L wrist radiograph · pediatric patient (male, age 14.2). 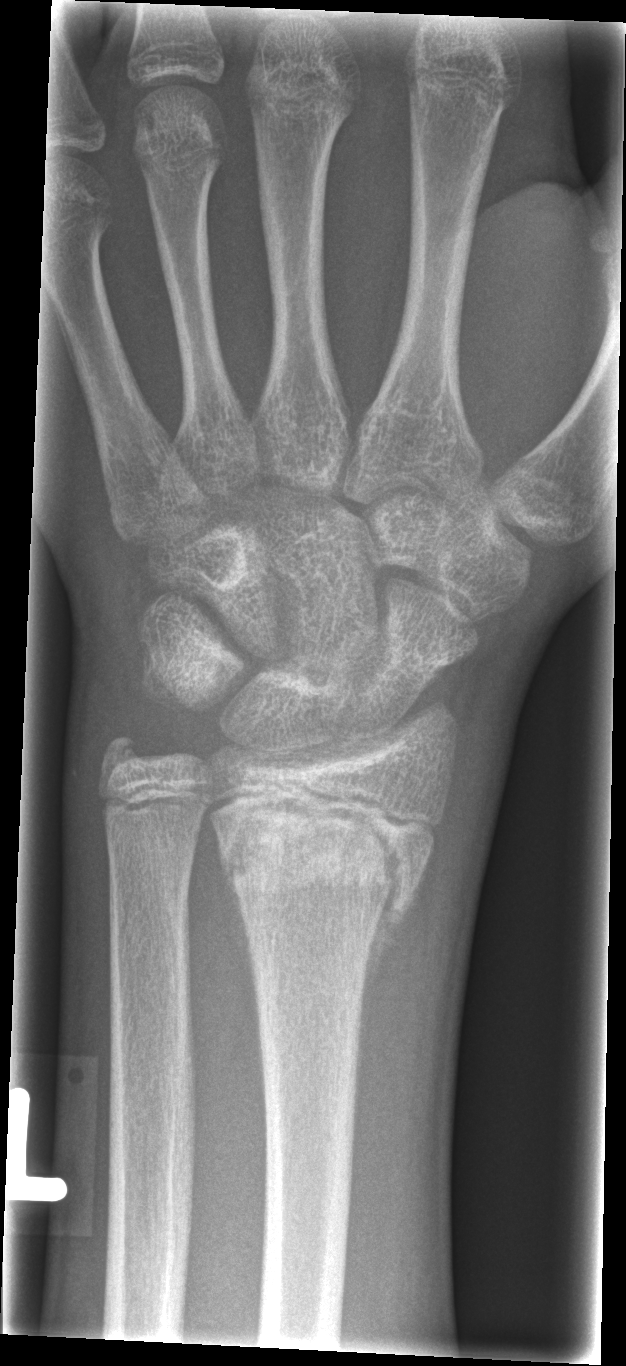 Findings: (boxes as x1,y1,x2,y2 (top-left / bottom-right, pixel units)) Periosteal thickening identified at (left=354, top=885, right=403, bottom=1092). Bone fracture: (left=212, top=797, right=432, bottom=936), (left=93, top=723, right=161, bottom=788). AO/OTA classification: 23r-M/3.1; 23u-E/7.